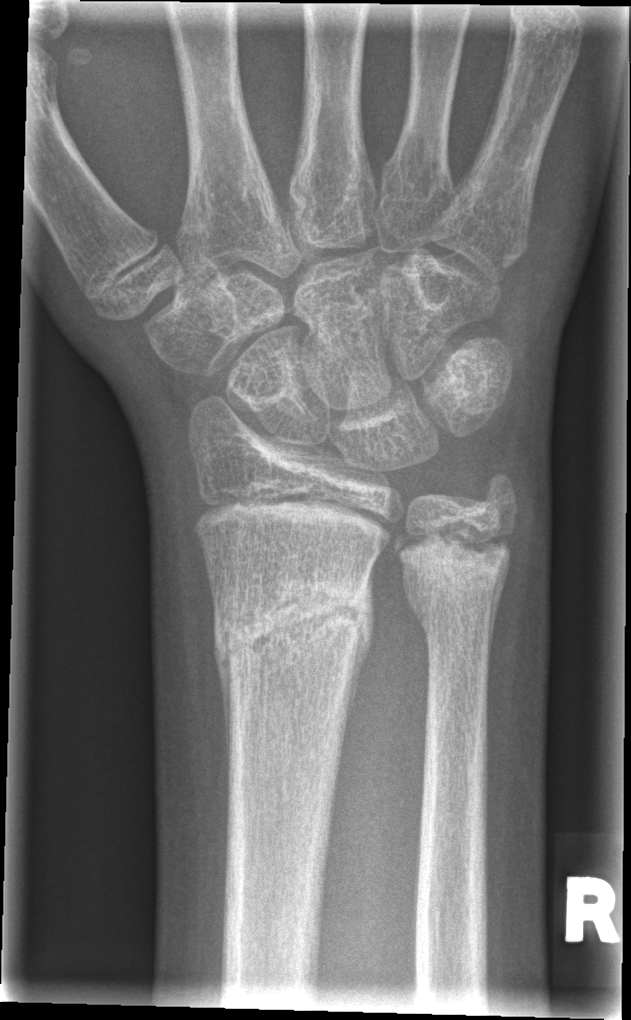 R wrist radiograph; posteroanterior view
AO/OTA classification: 23r-M/3.1; 23u-E/2.1.
Two fractures at (208, 582, 379, 676); (394, 531, 520, 644).